Lateral view | Lt wrist XR —

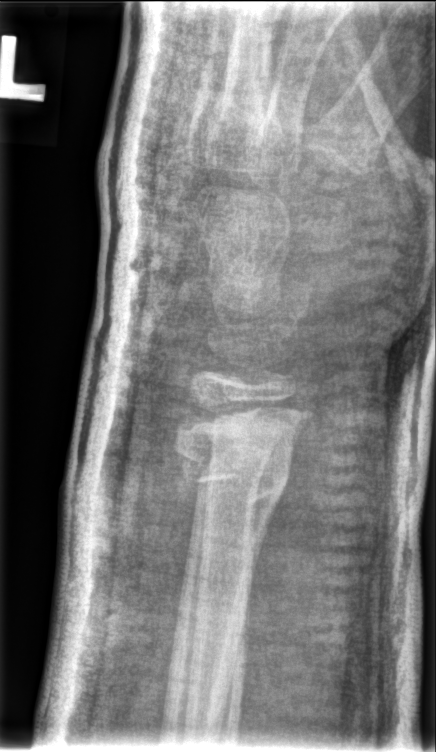

(boxes as x1,y1,x2,y2 (top-left / bottom-right, pixel units))
AO classification: 23r-M/3.1; 23u-M/2.1
Fx: bbox(169, 425, 291, 515)